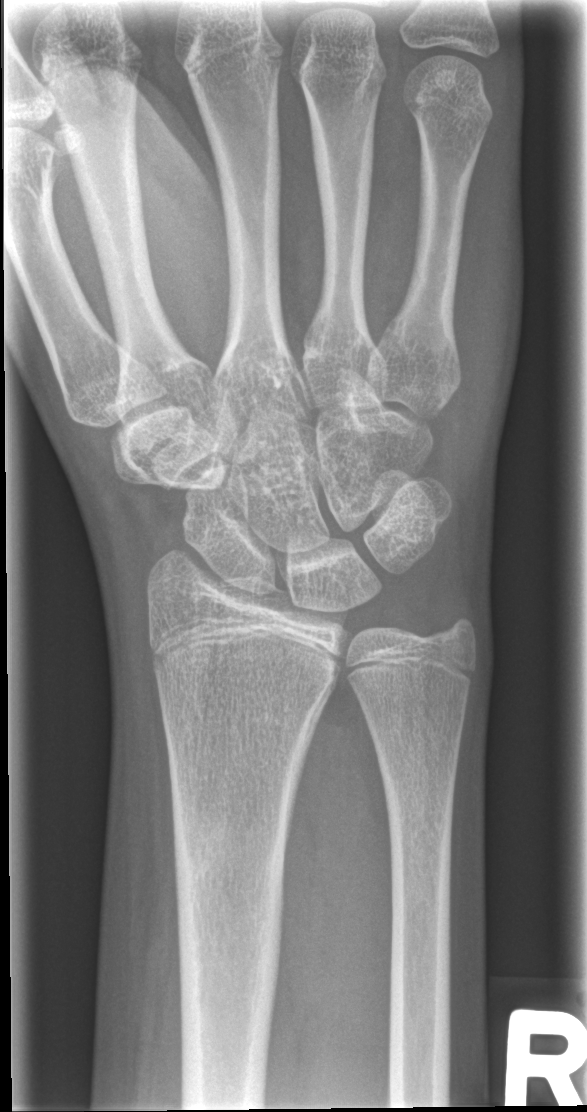 Posteroanterior, right wrist pediatric wrist radiograph, image size 587x1112
* Fracture — 167,785,291,903.